Left plain radiograph of the wrist · PA/AP · 15.2y M:
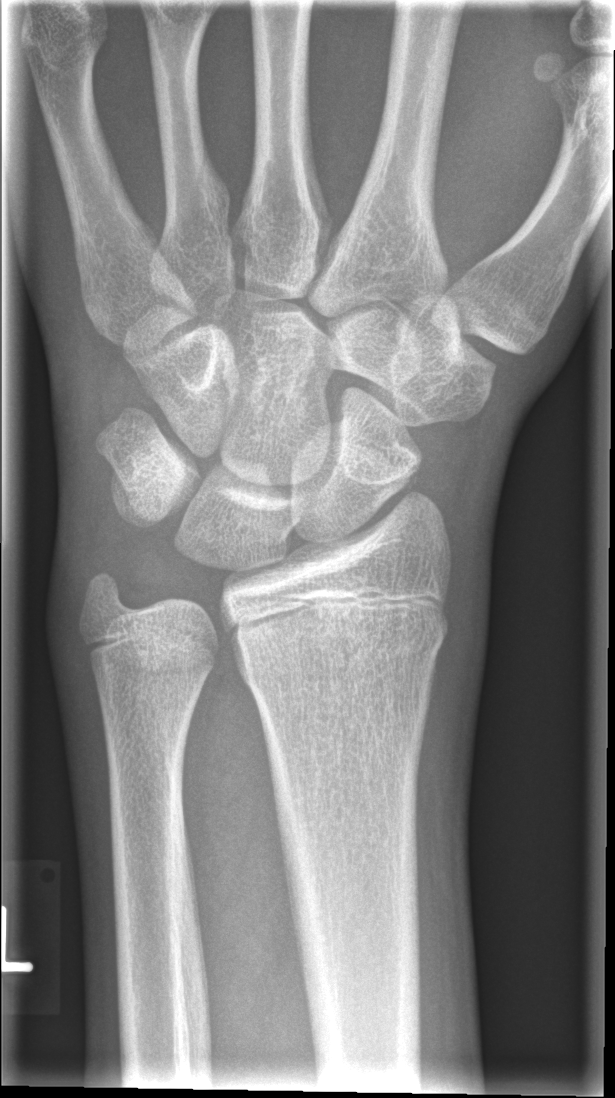
(coordinates are [x1, y1, x2, y2] in image pixels)
Q: What is the AO/OTA classification?
A: Fracture classified AO/OTA 23r-M/2.1
Q: Fracture present?
A: One Fx at [234, 605, 452, 701]